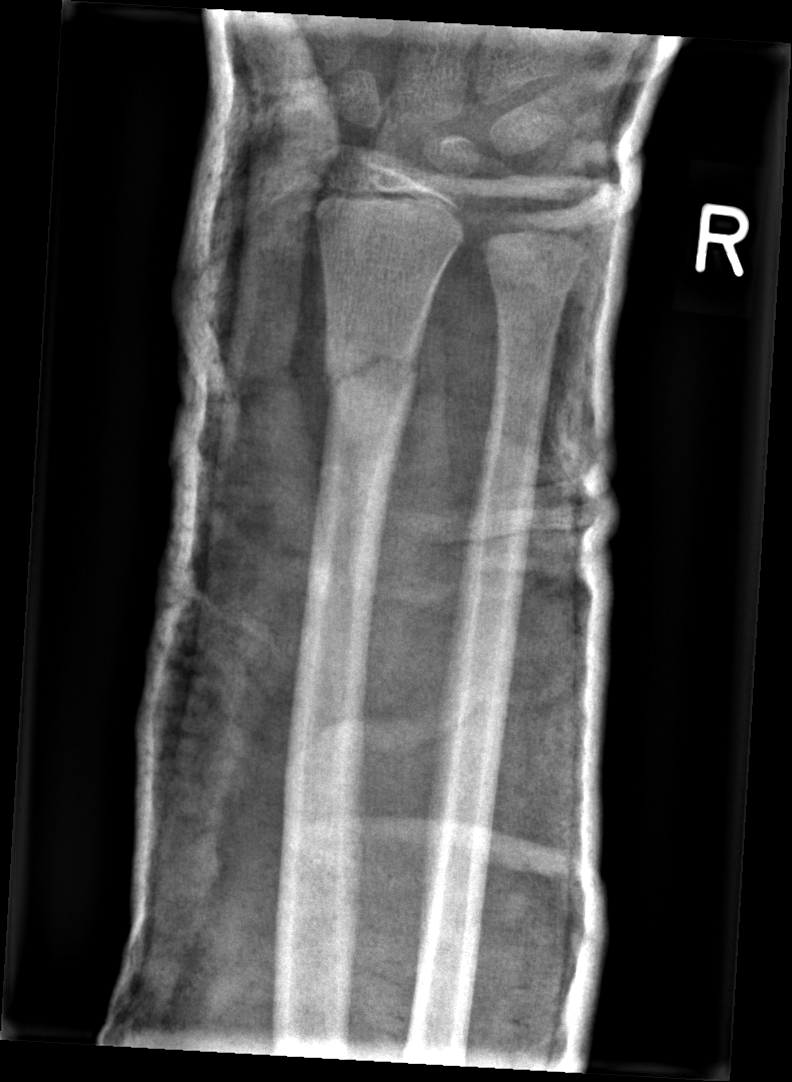 Right wrist XR | PA | cast present | Siemens | image size 792x1082
* Coordinates are [x1, y1, x2, y2] in image pixels.
* Bone fracture identified at [322, 339, 421, 417].